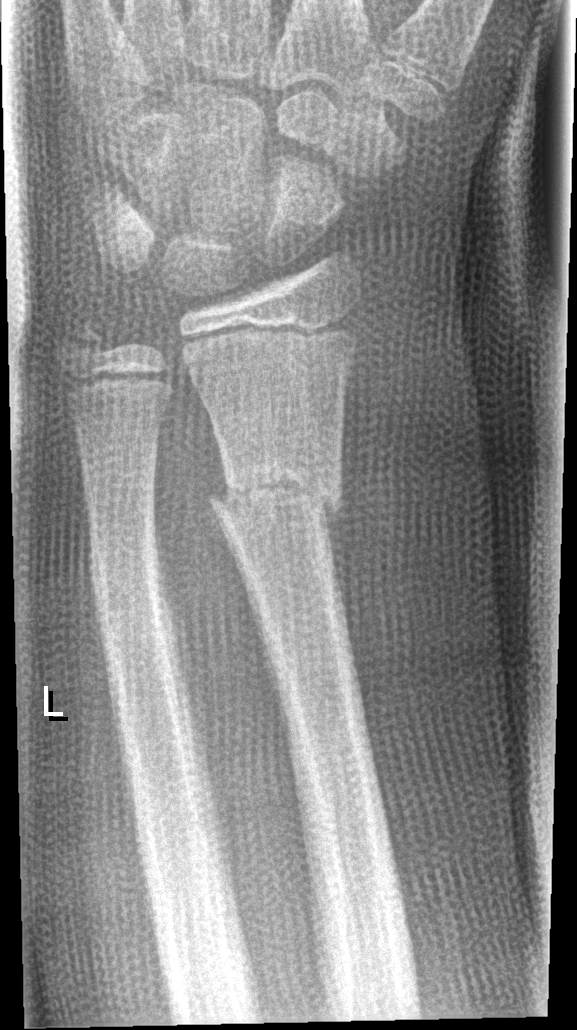 Lt plain radiograph of the wrist, AP view, cast present, 577 by 1030 pixels
Q: Any fracture seen?
A: Three Fx at (left=206, top=456, right=347, bottom=531) (left=87, top=549, right=170, bottom=636) (left=57, top=317, right=117, bottom=368)